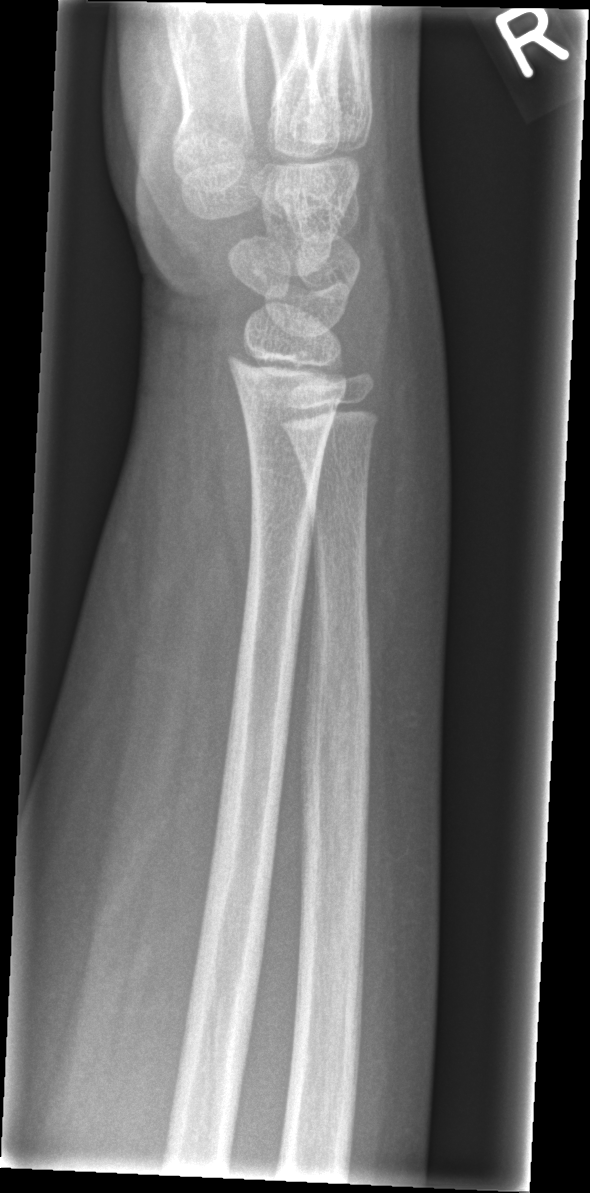

Lateral view | right wrist X-ray | male, 9 yo | initial study
Q: Is there a fracture?
A: No fracture annotation